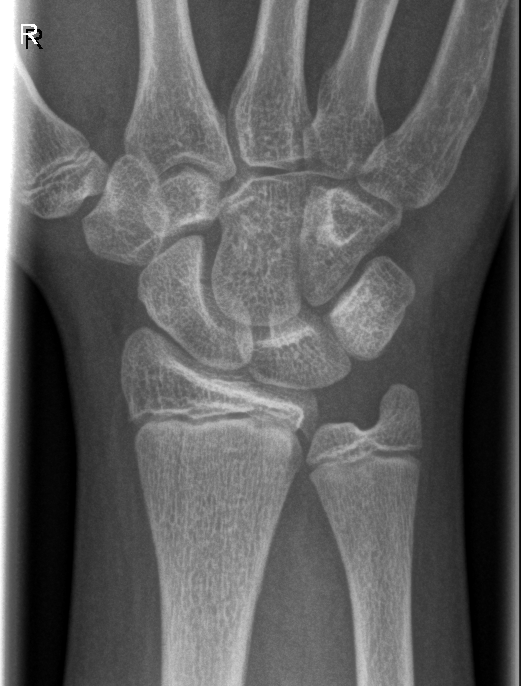
R wrist radiograph; PA view; 75.0 mm image width —
FINDINGS: No Fx annotated.